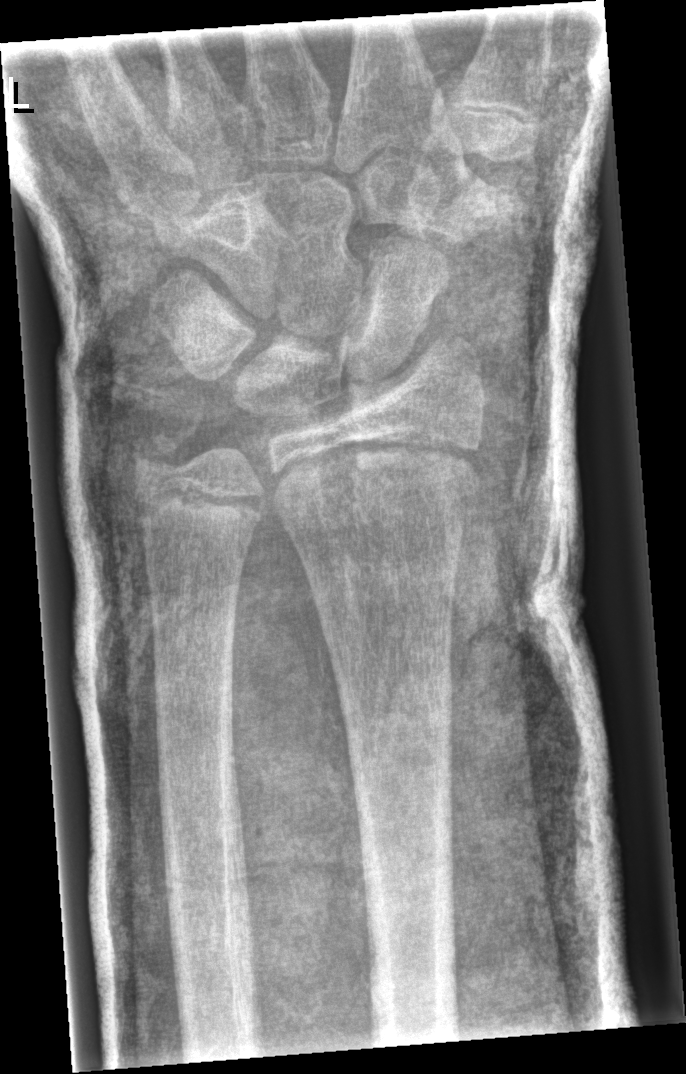 L wrist radiograph · PA/AP view · male, 13.5 yo · cast in situ.
Fx = 130,429,194,493
AO code = 23r-M/3.1; 23u-E/7